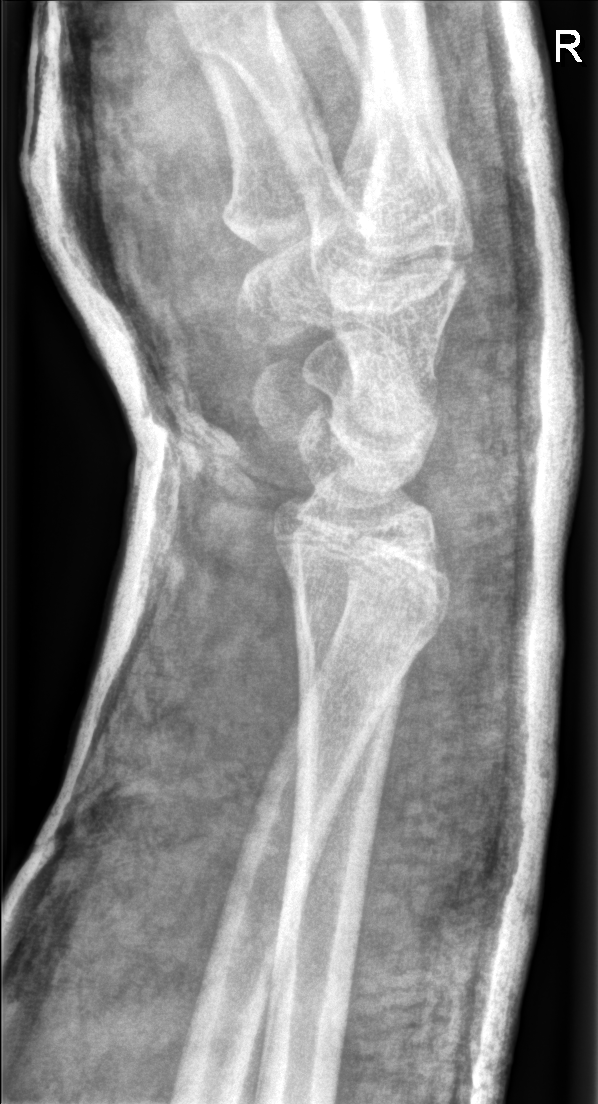
Right plain radiograph of the wrist | lateral projection | image width 86.1 mm | image size 598x1104.
• Fracture classified AO/OTA 23r-M/2.1.
• Bone fracture — (287, 575, 448, 662).